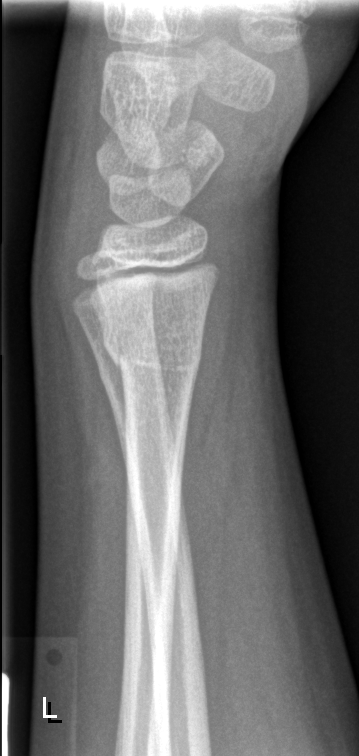
Lat · L wrist XR · 9.3y F · detector: Siemens.
- Fracture identified at 96 316 206 391 | 96 340 166 401.